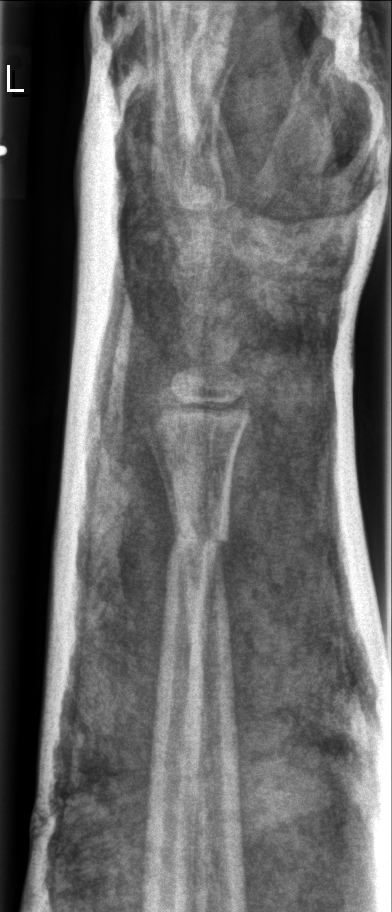
Lateral · L wrist XR · follow-up · image width 56.4 mm
One Fx at [167, 504, 235, 576].